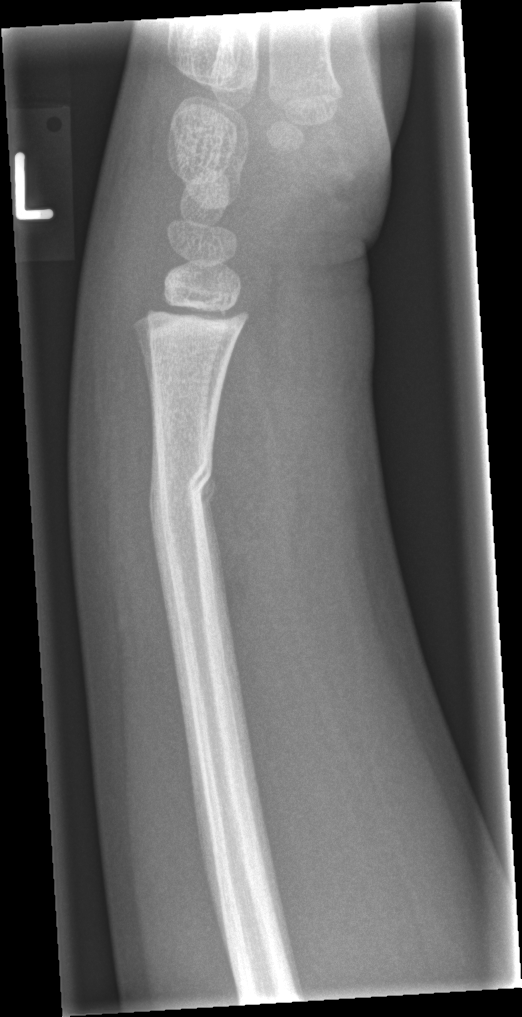

Left wrist plain film, lateral, 7.2-year-old male, image 75.2 mm wide —
(pixel coordinates, top-left origin, xyxy)
Q: Fracture present?
A: Fracture — 147 451 219 533
Q: Any soft-tissue swelling?
A: Soft-tissue finding identified at 81 244 184 773
Q: Is the pronator sign positive?
A: Pronator quadratus fat-pad sign — 210 322 287 679